Right wrist XR; lateral view; 13.7-year-old male; initial study:

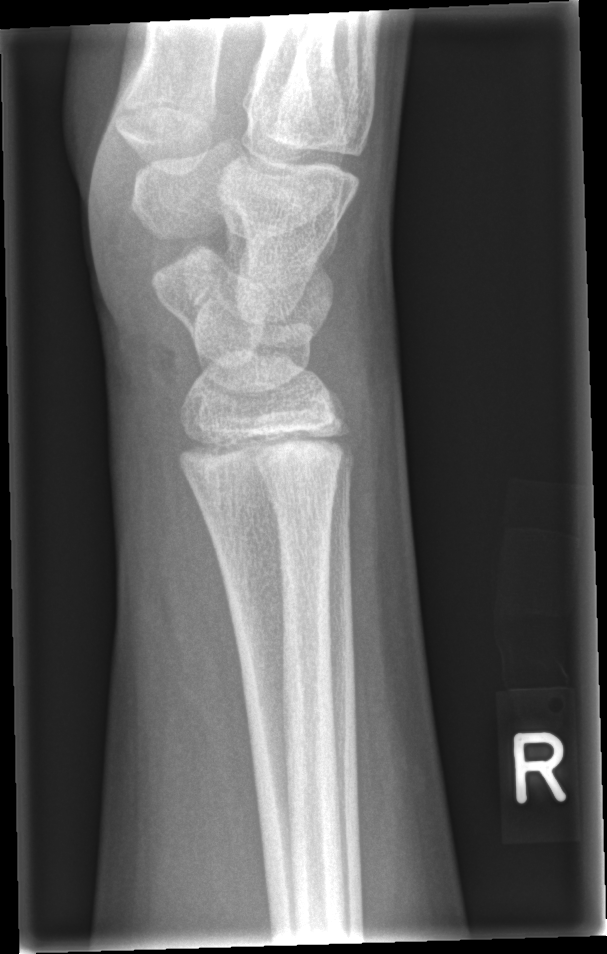 * No fracture bounding box.
* Bone anomaly: [x1=133, y1=224, x2=246, y2=316].